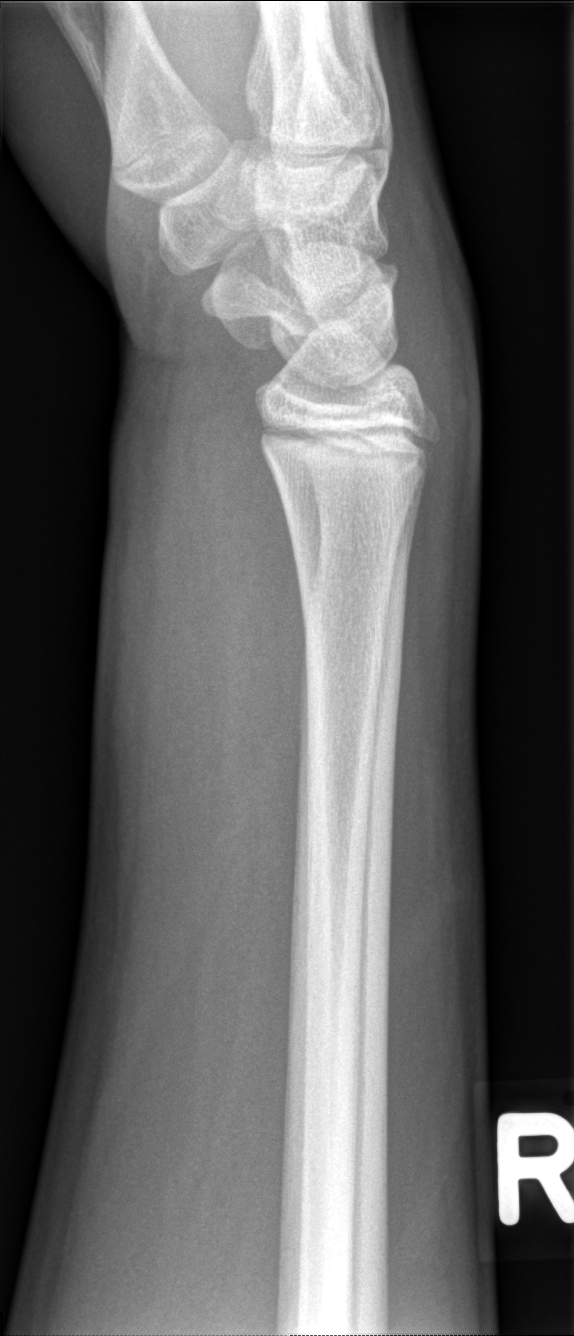
R pediatric wrist radiograph · lat · age 13.2 y, male · diagnosis uncertain · acquired on Siemens.
Fracture classified AO/OTA 23r-E/1. Soft-tissue finding: (80, 426, 336, 1046). Fracture: present but not clearly seen in this view.